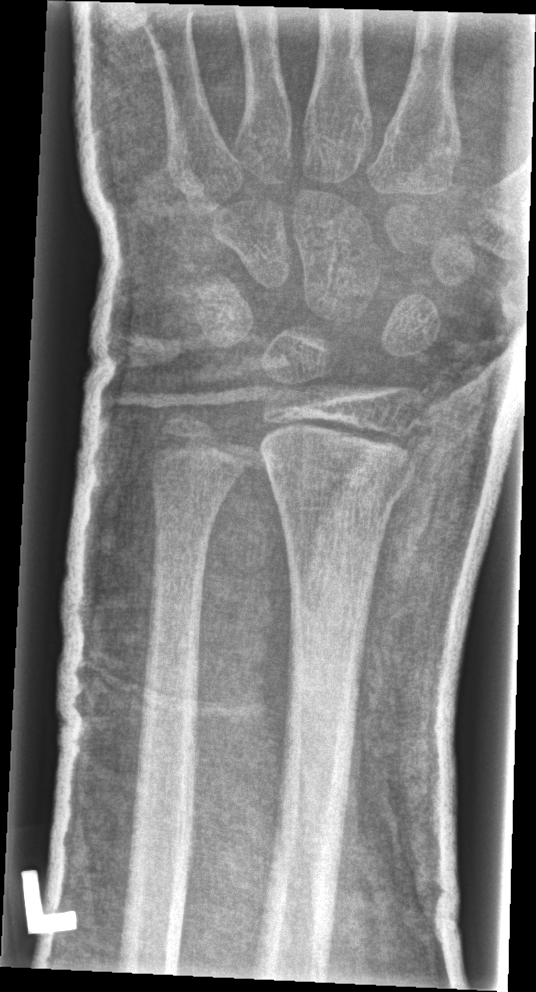

Left wrist plain film; PA projection; age 9.5 y, male; subsequent exam; cast present; 536 by 992 pixels:
(bounding boxes in image-pixel xyxy)
Q: AO code?
A: Fracture classified AO/OTA 23r-M/3.1
Q: Locate any fractures.
A: One Fx at [260, 440, 419, 518]